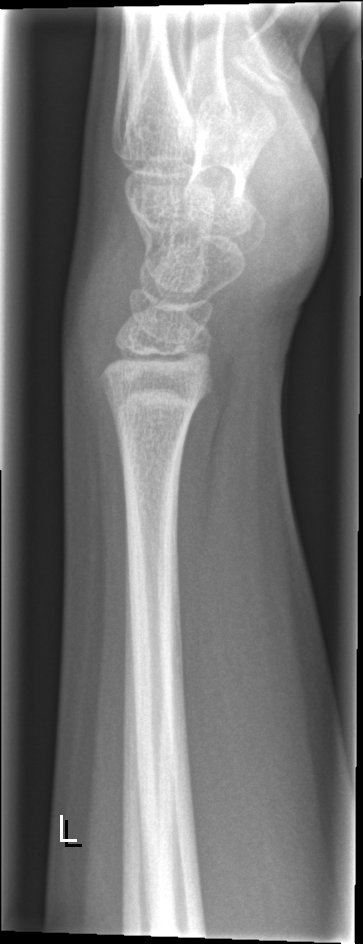
Lt wrist XR, lateral view, girl, 8.1 yo, acquired on Siemens.
* Fx: none.